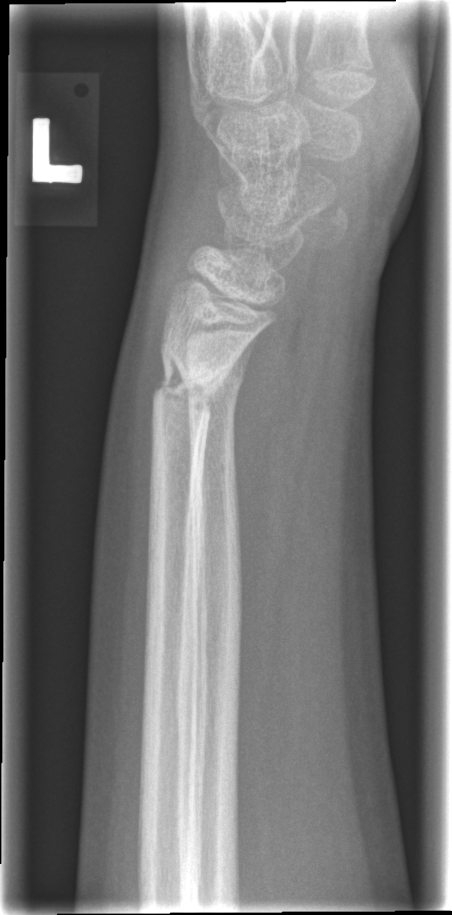
Left wrist X-ray · lateral projection —
(bounding boxes in image-pixel xyxy)
AO classification = 23-M/3.1
Fx = 1 @ (146, 343, 238, 430)